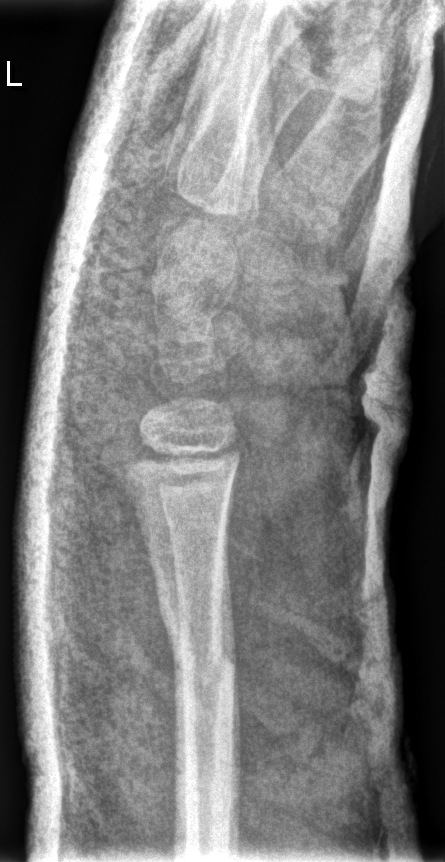
Lat view; L plain radiograph of the wrist; pediatric patient (boy, age 8):
(pixel coordinates, top-left origin, xyxy)
Q: What is the AO/OTA classification?
A: Fracture classified AO/OTA 23r-M/3.1; 23u-M/2.1
Q: Any fracture seen?
A: Fracture: bbox(170, 637, 239, 681)